R wrist XR, lateral projection —

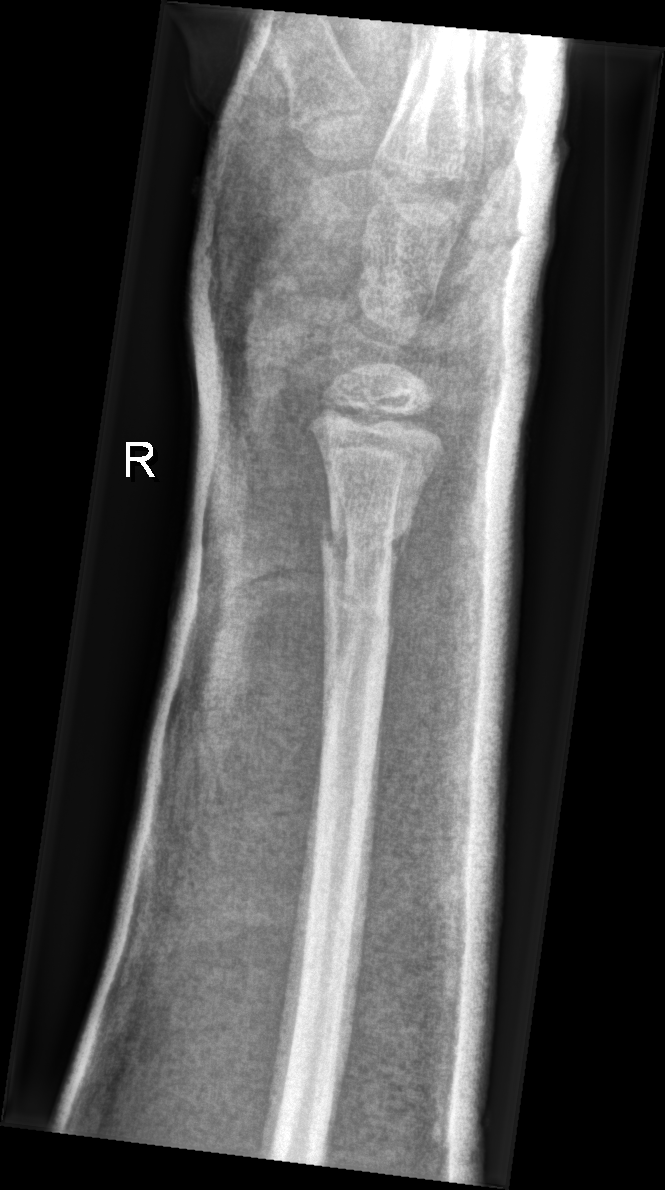

{"fracture": "1 @ (313, 501, 416, 585)", "ao": "23-M/3.1", "periostealreaction": "1 @ (386, 524, 412, 676)"}